Lateral · L wrist X-ray · 11.3-year-old girl · Siemens 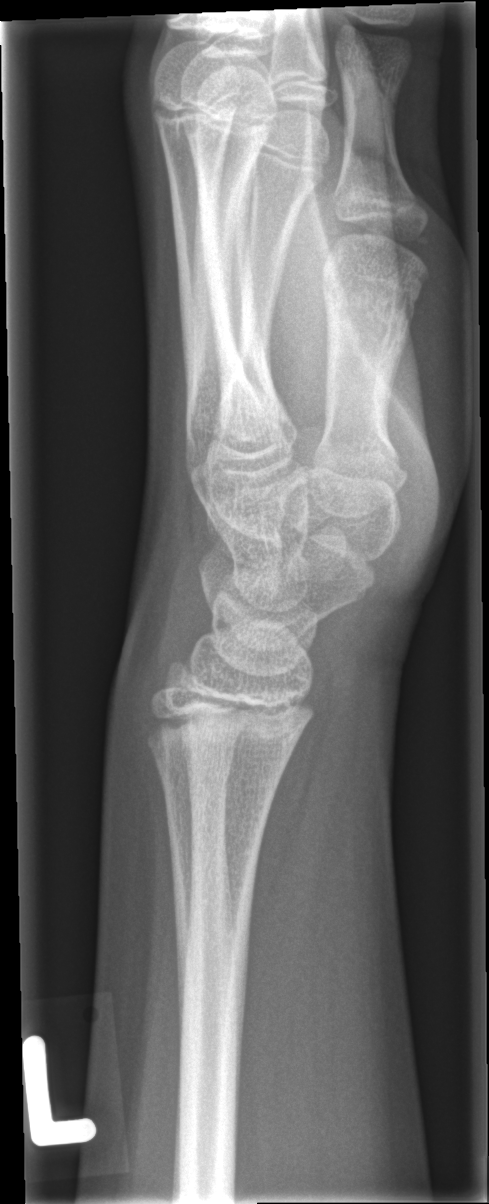 FINDINGS: Fx: (left=148, top=738, right=241, bottom=807). AO/OTA classification: 23u-M/2.1.